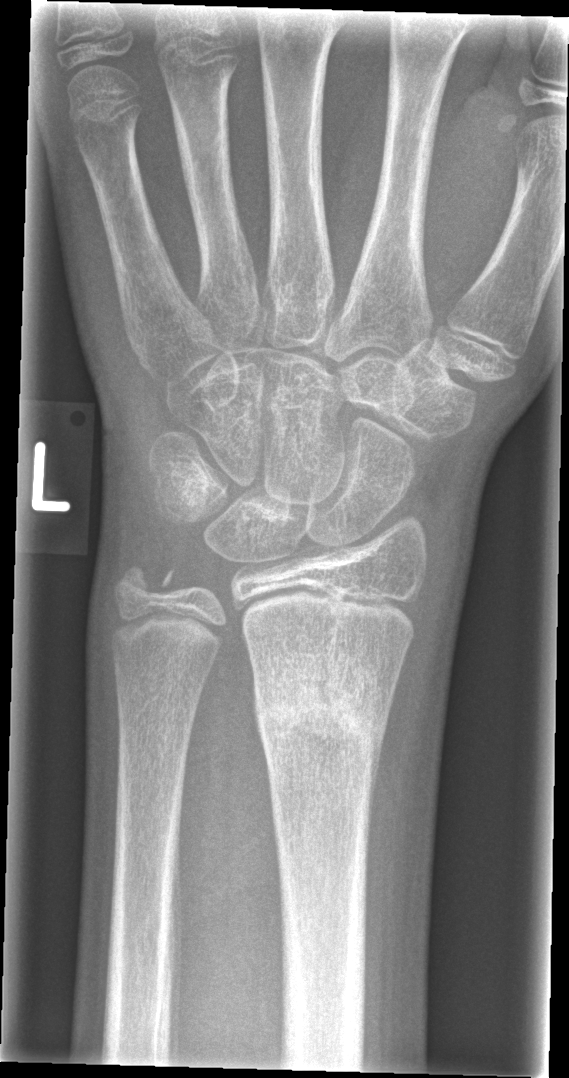
Left wrist plain film, AP, female, 11.5 yo.
Findings: Fractures — bbox(249, 650, 397, 771), bbox(110, 557, 178, 605). AO/OTA classification: 23r-M/3.1; 23u-E/7.